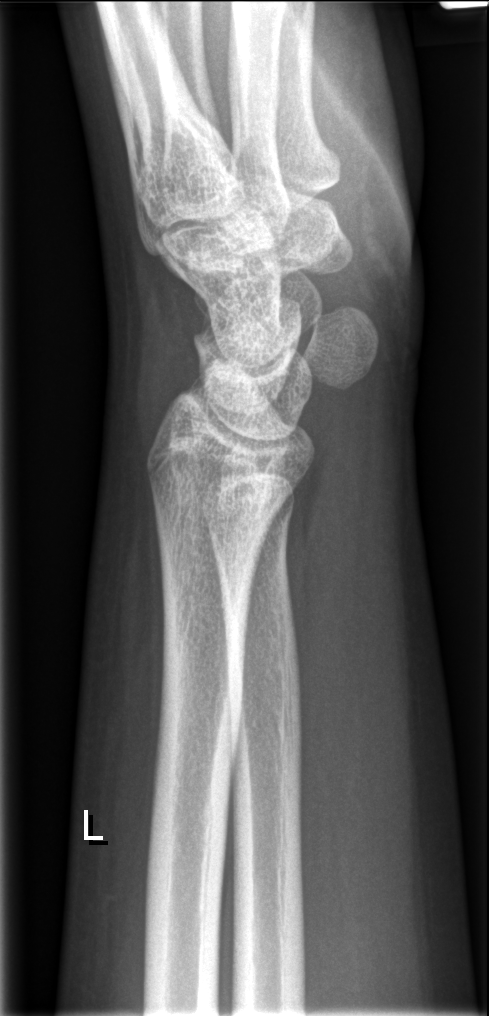
Lateral view; left wrist plain film; Siemens —
- No fracture annotation.